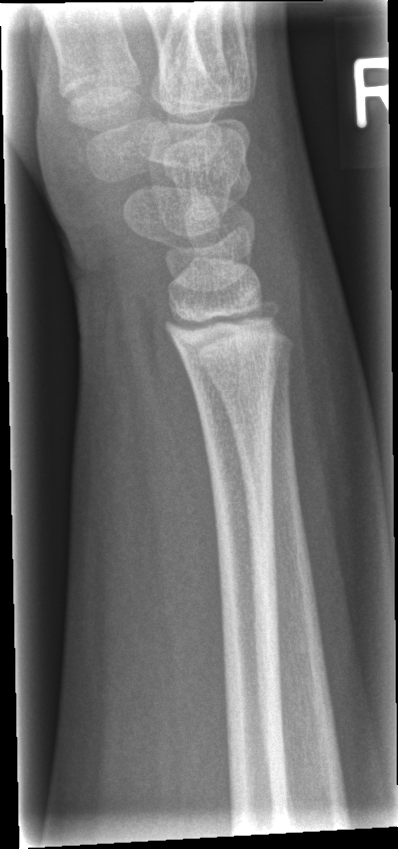
Right wrist XR, lat projection, age 7.1 y, girl, index exam
• No Fx annotated.